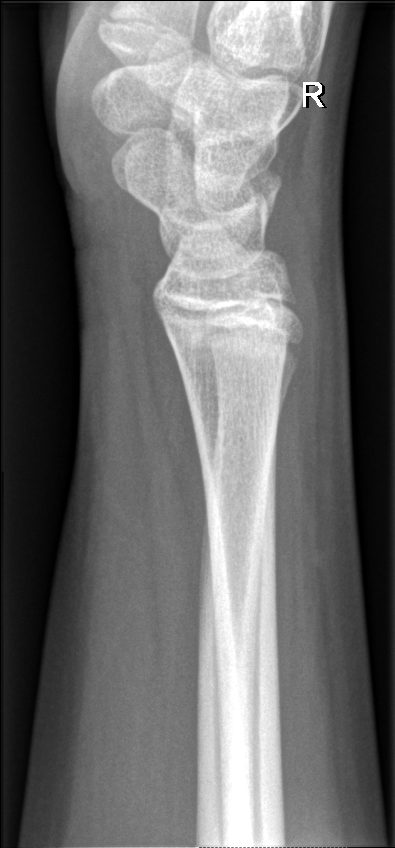 Right wrist radiograph; lat
Q: Is there a fracture?
A: No fracture annotation